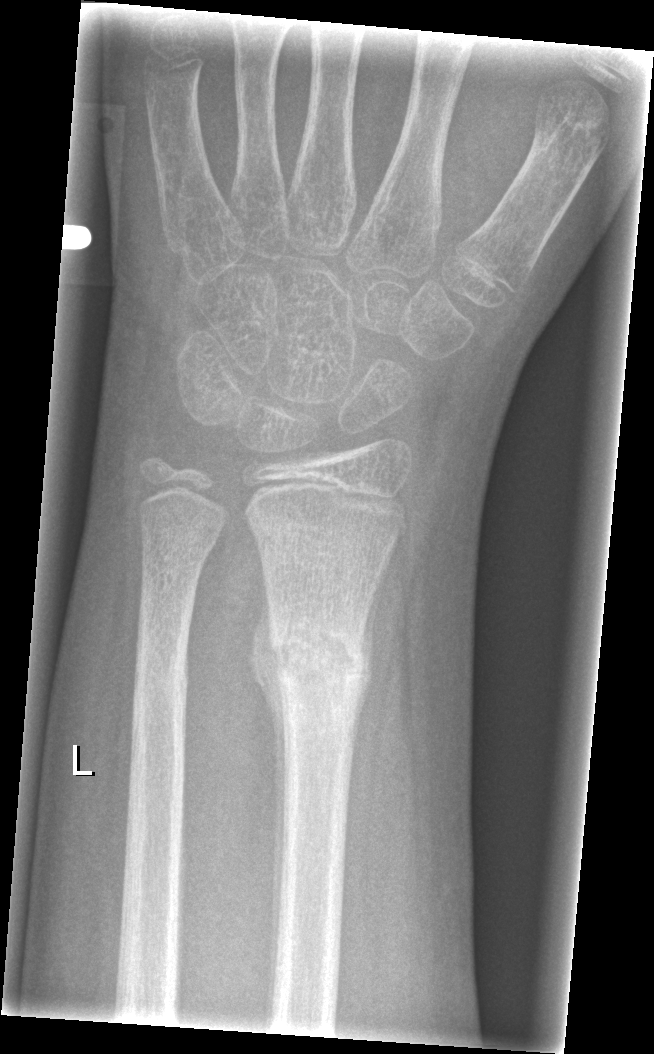
Lt plain radiograph of the wrist, PA/AP projection, 8.6y M, 654 x 1054 px:
(bounding boxes in image-pixel xyxy)
Fracture = (left=242, top=595, right=394, bottom=735); (left=116, top=637, right=212, bottom=723)
Osteopenia = present
AO classification = 23r-M/3.1; 23u-M/2.1
Periosteal thickening = 1 @ (left=251, top=605, right=286, bottom=1020)